Lat projection · left wrist plain film · initial study · image size 559x1398.
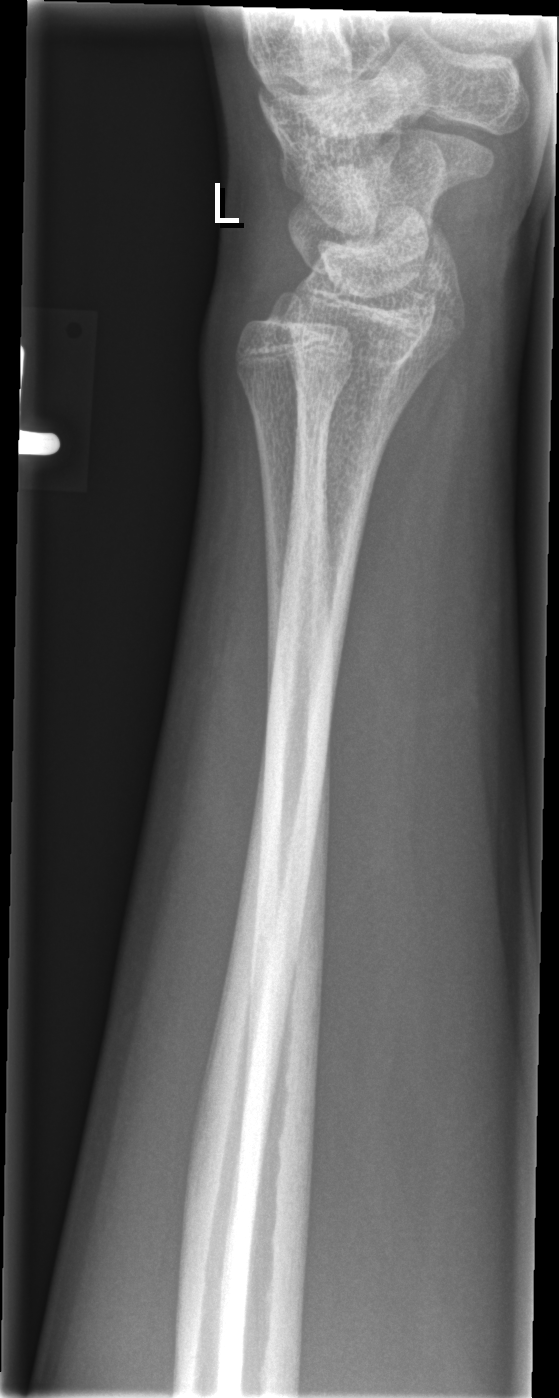

Fx: none labeled